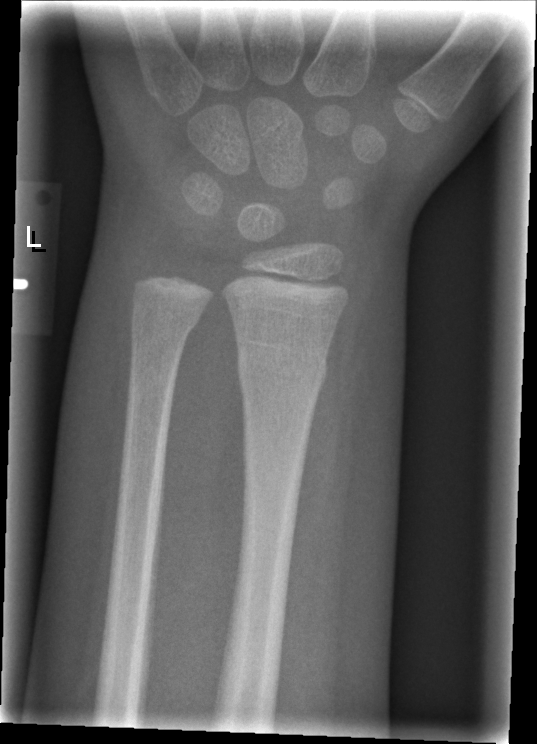
L wrist X-ray, PA view, age 5 y, female
• Bone fractures — (left=231, top=337, right=333, bottom=392); (left=126, top=299, right=205, bottom=344).
• Fracture classified AO/OTA 23-M/2.1.